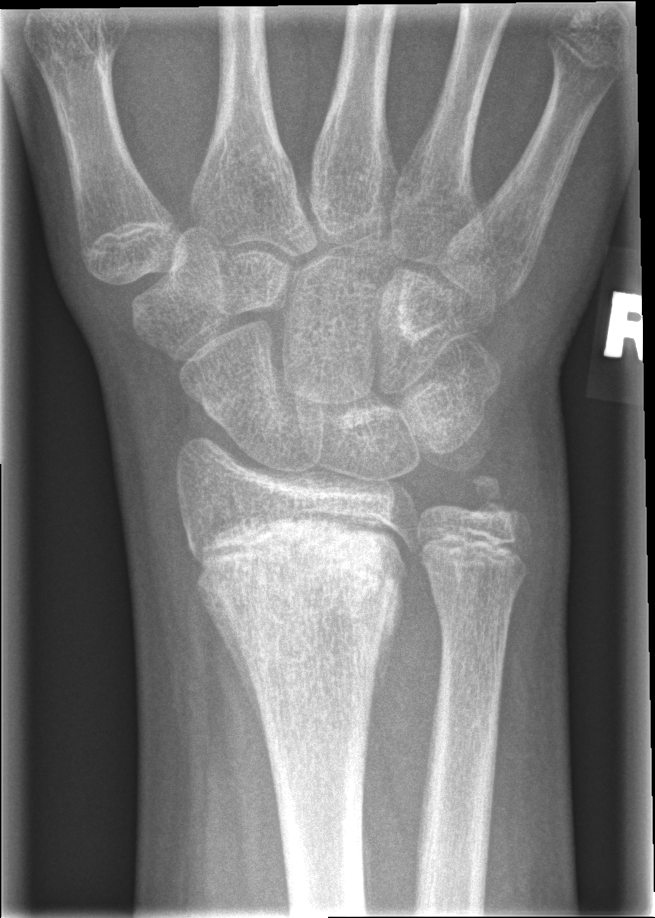

Right wrist plain film; PA; 15y M.
Pixel coordinates, top-left origin, xyxy.
AO code 23r-E/2.1; 23u-E/7.
Two Fx at (left=185, top=509, right=413, bottom=632), (left=461, top=474, right=533, bottom=532).
Periosteal reaction: (left=193, top=564, right=269, bottom=752) (left=365, top=572, right=406, bottom=738).